Left wrist plain radiograph of the wrist | lat | 4.3-year-old female | presentation radiograph. 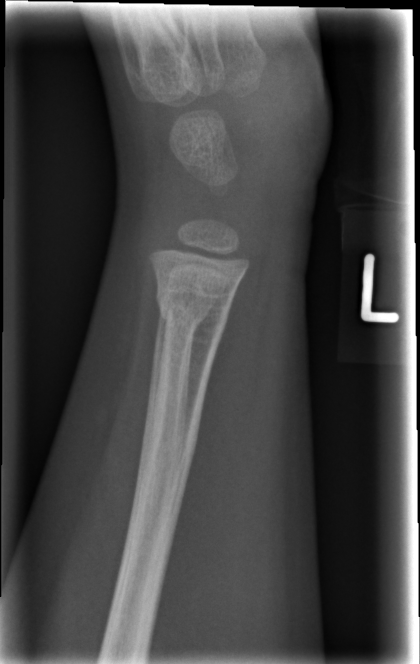 Fx identified at (153, 284, 235, 347).
AO code 23r-M/3.1; 23u-M/2.1.